Lat view, left wrist plain film, image size 452x1022 — 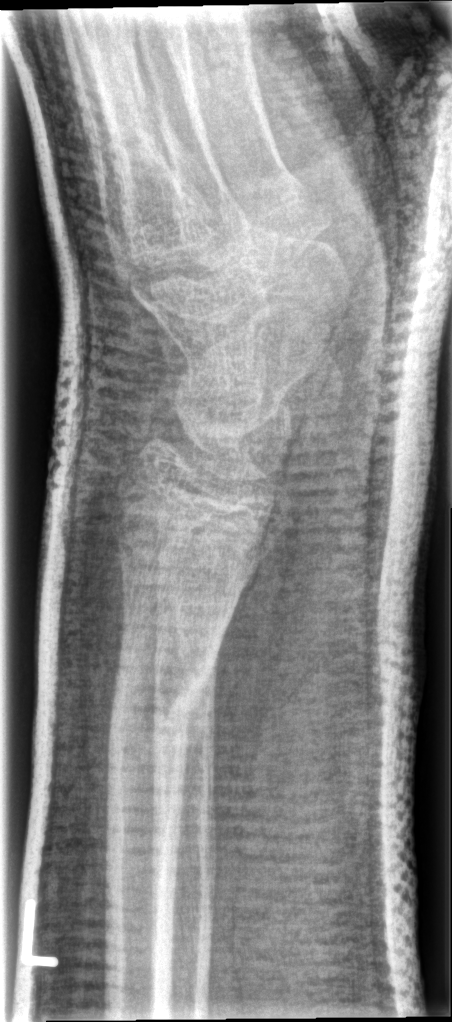 Q: Any fracture seen?
A: Bone fracture: (101, 645, 216, 766)
Q: AO code?
A: AO/OTA classification: 23-M/2.1